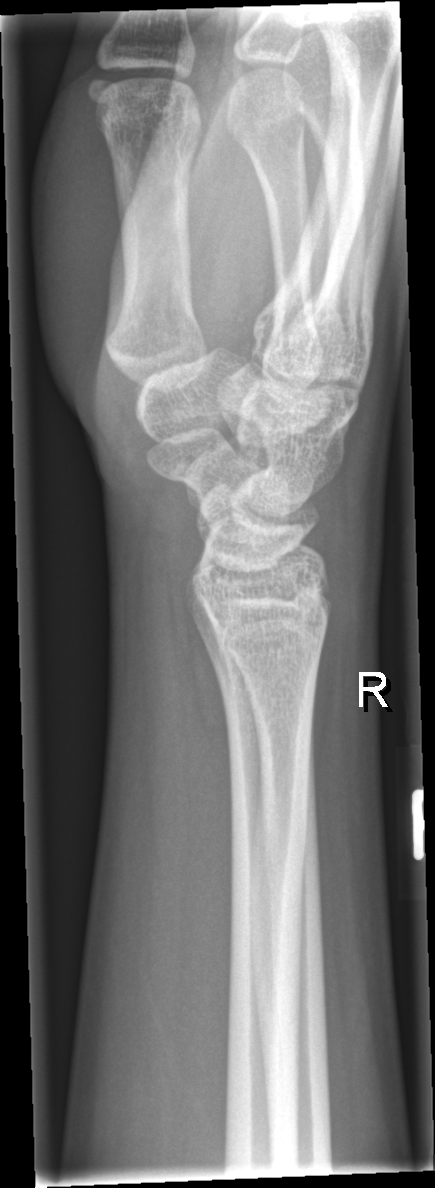 R wrist radiograph · lat · female, 16.2 yo · 435 x 1188 px
Fx: none labeled